Lt wrist X-ray, lateral, age 17.5 y, male. 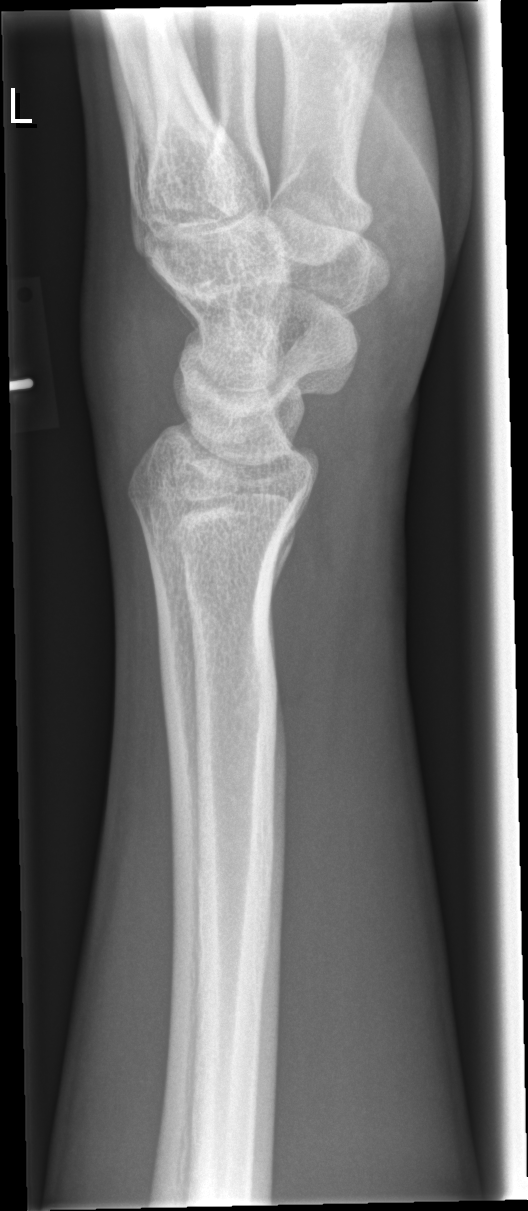
Bone fracture = none labeled
Soft-tissue swelling = (71, 225, 193, 471)